Lat view; Lt wrist X-ray; imaged through cast; 86.1 mm image width; image size 598x1262:
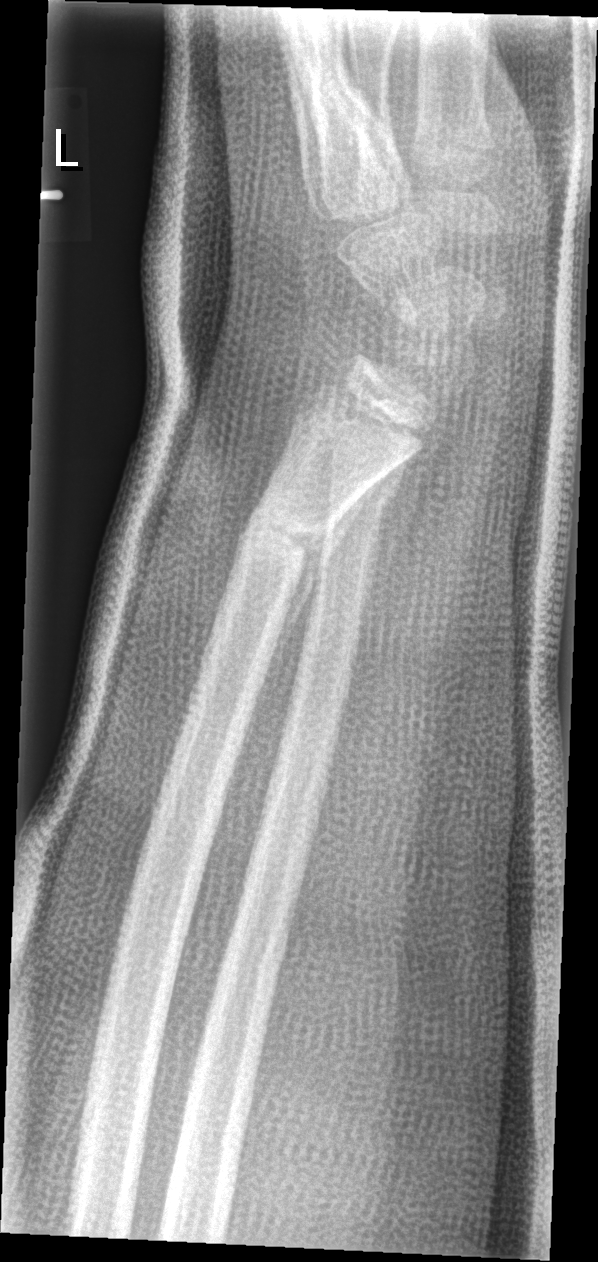
Fx — (left=234, top=491, right=337, bottom=567) (left=328, top=476, right=400, bottom=520). AO code 23-M/2.1. Periosteal thickening — (left=240, top=469, right=392, bottom=746).